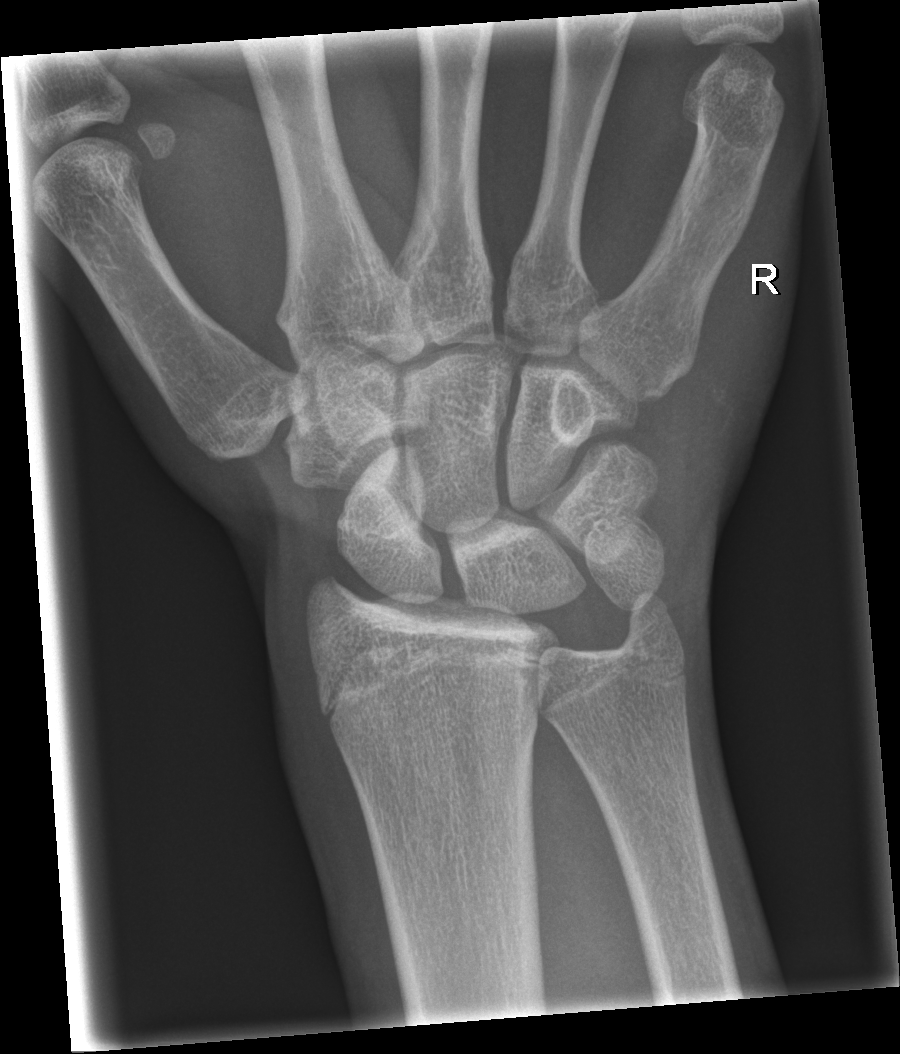 Right wrist plain film | PA/AP:
Fracture: none labeled